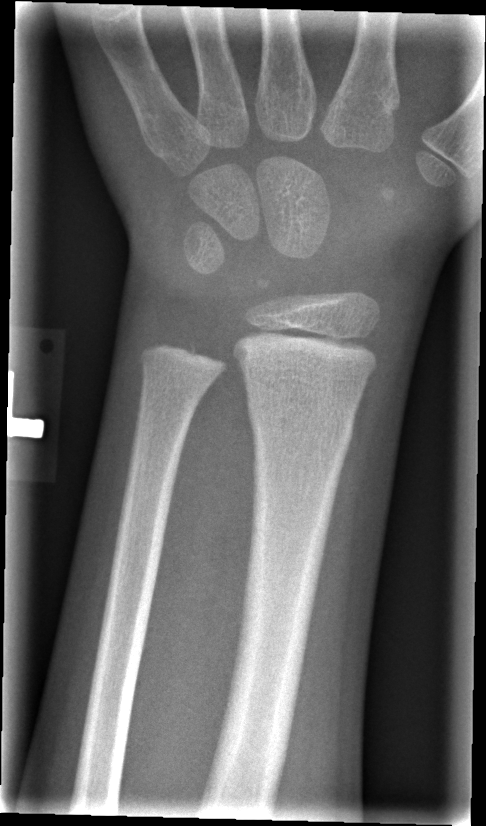
Lt wrist XR · frontal · age 6.3 y, male · initial study:
FINDINGS: Bone fracture — [x1=245, y1=408, x2=359, y2=459]. Fracture classified AO/OTA 23r-M/2.1.